L wrist XR | lat projection | age 14.3 y, male | follow-up study:
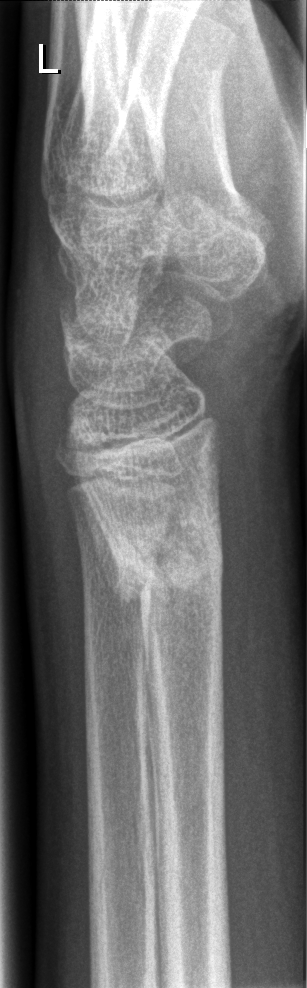

One fracture at bbox(101, 508, 227, 609).
Fracture classified AO/OTA 23r-M/3.1; 23u-E/7.